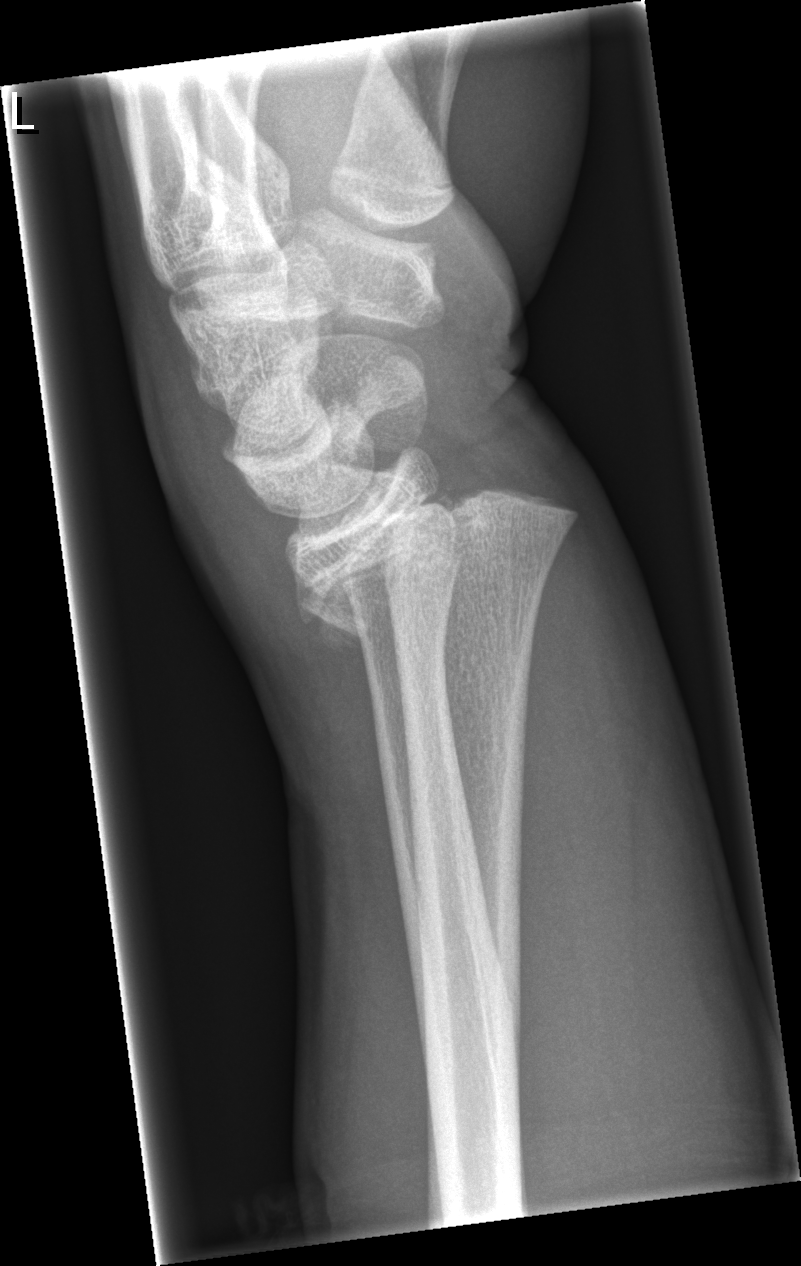

Lat view · left wrist pediatric wrist radiograph · acquired on Siemens · image 115.3 mm wide
Pixel coordinates, top-left origin, xyxy.
Bone fracture: bbox(289, 470, 586, 658).
AO code 23r-E/2.1; 23u-E/7.